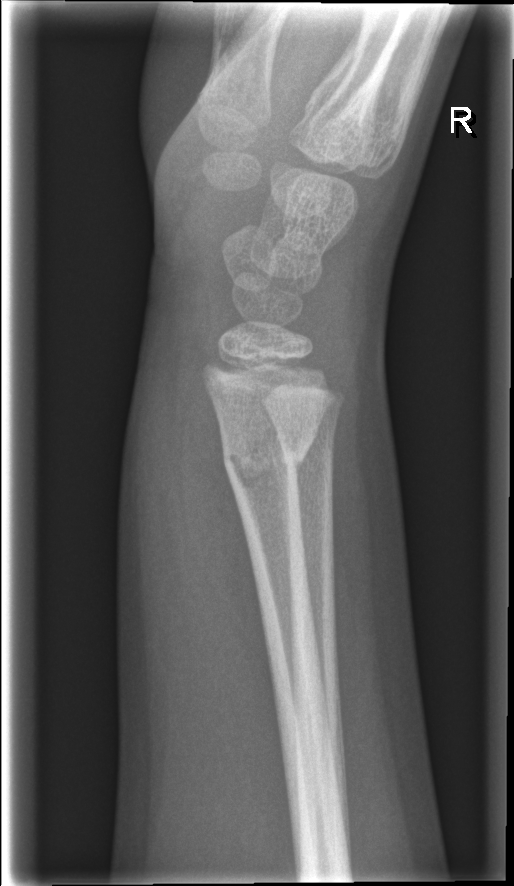
Right wrist X-ray · lateral · 7.7-year-old boy —
Coordinates are [x1, y1, x2, y2] in image pixels.
One Fx at <218,420>-<318,497>.
Pronator quadratus fat-pad sign identified at <174,360>-<265,666>.